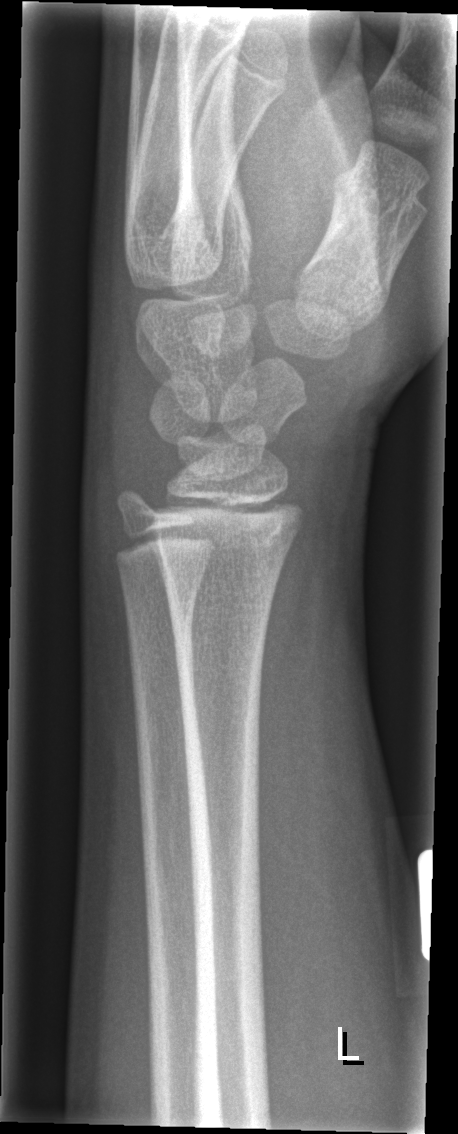

Lt pediatric wrist radiograph, lat, 10.2-year-old boy.
  fracture: none labeled